Frontal view · right plain radiograph of the wrist · girl, 11.5 yo · image width 73.7 mm —

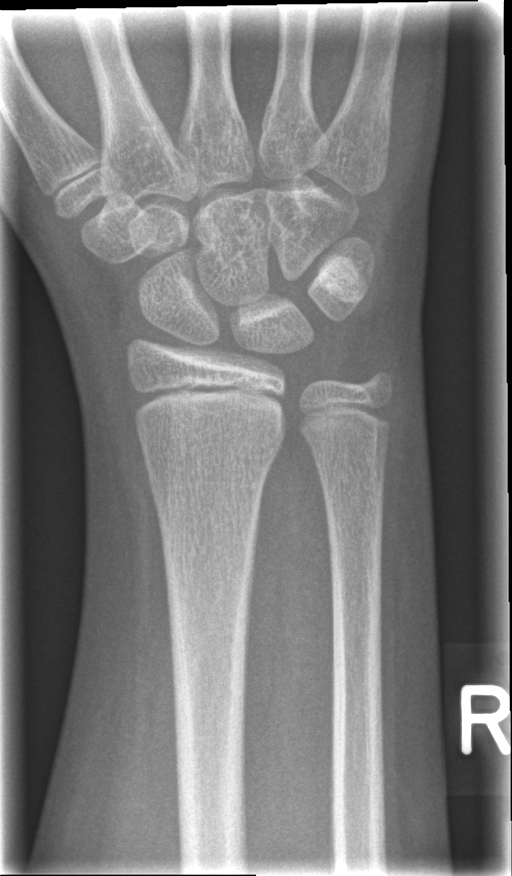 Findings: No fracture bounding box.